Left wrist X-ray · lat view · Siemens

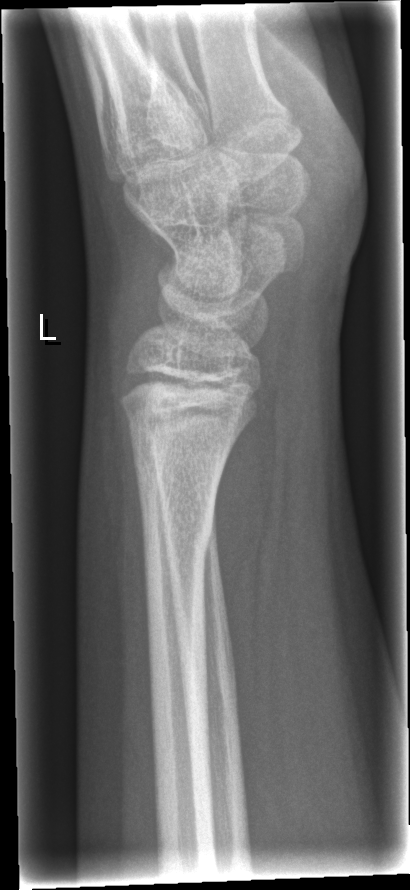 Q: Is there a fracture?
A: Two bone fractures at 118 392 253 444 | 138 502 217 562